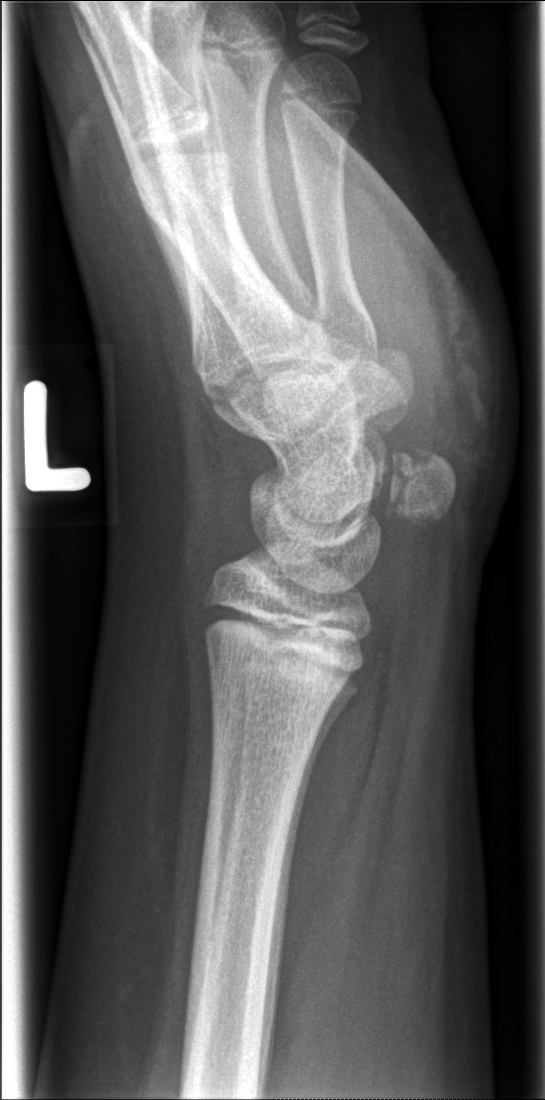 Left wrist XR; lateral view; boy, 13.5 yo; initial study.
FINDINGS: Fx: none.